Right wrist radiograph, lat view, 640 by 844 pixels.
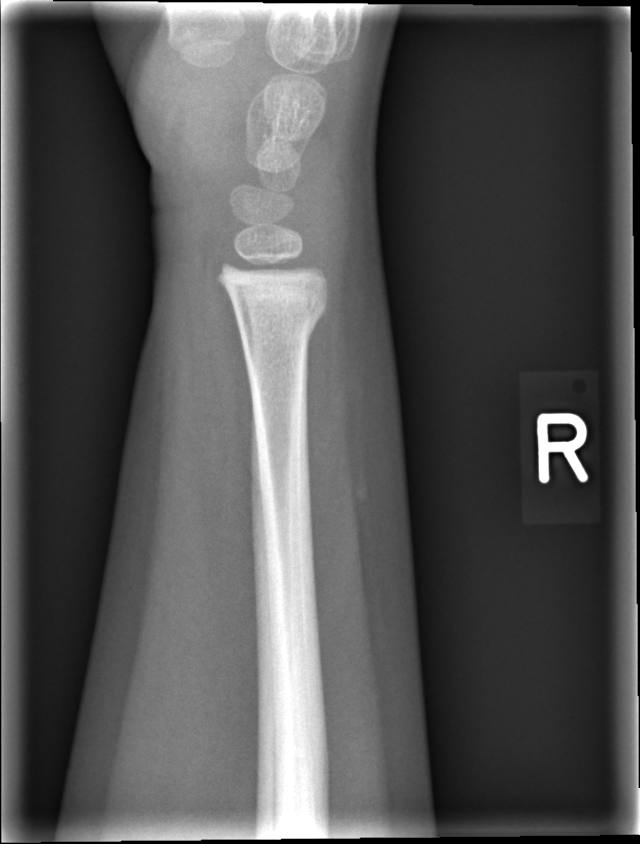
Boxes as x1,y1,x2,y2 (top-left / bottom-right, pixel units).
Fracture: 229 284 331 352.